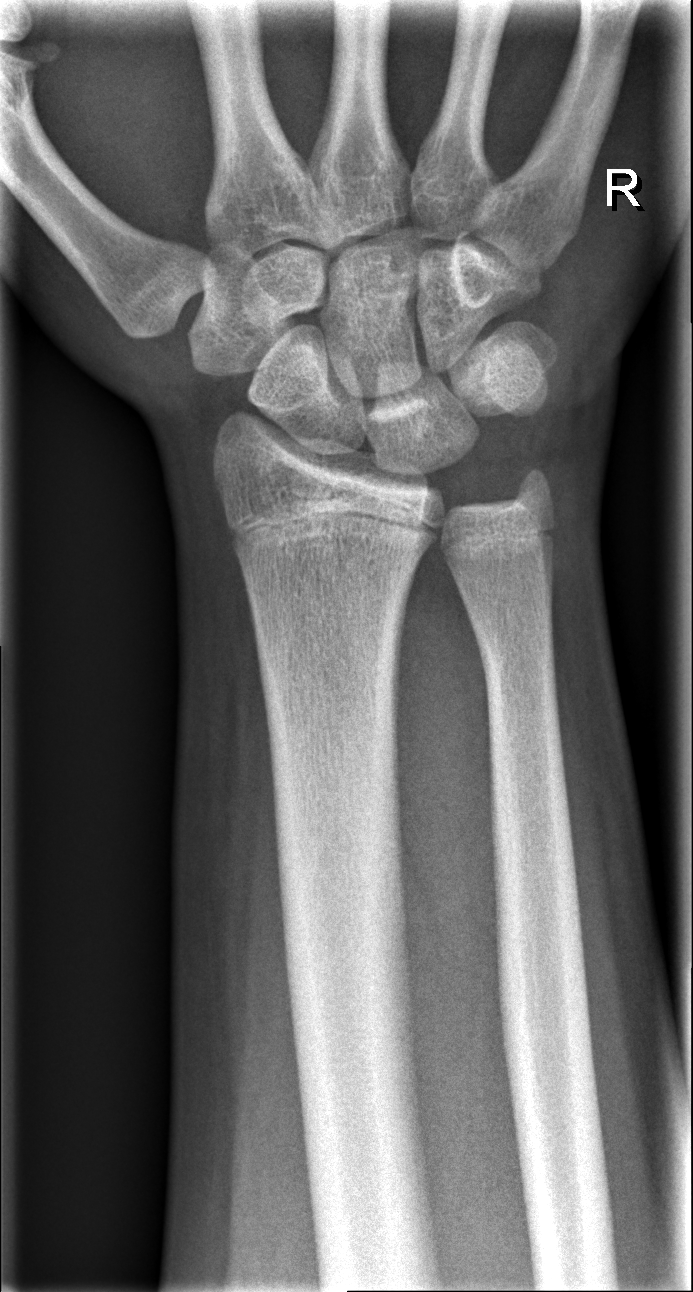 R wrist plain film · frontal view · index exam · 693 x 1292 px:
Findings: No fracture annotation.